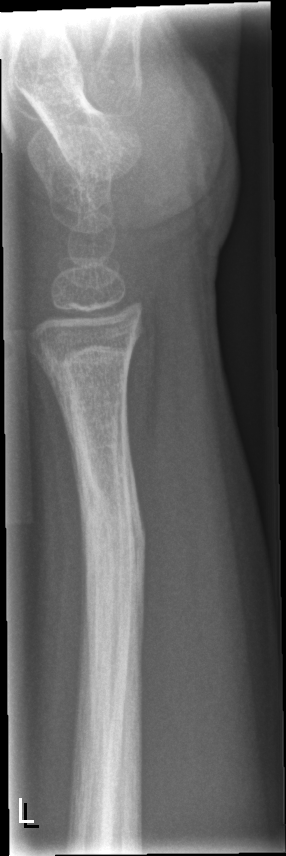

Lateral; L wrist plain film; pediatric patient (male, age 6.9):
AO code 23-M/3.1. Bone fracture: <68,414>-<155,638>.